Lat view | left wrist plain film | initial study | 394 x 964 px
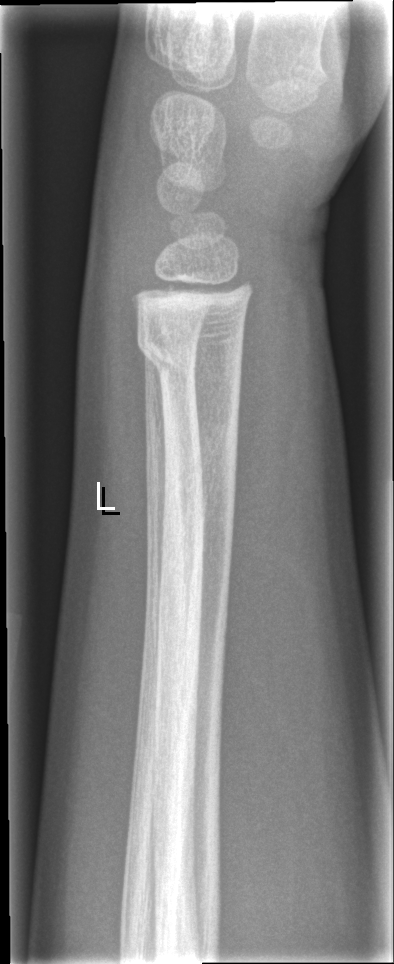 Findings: (pixel coordinates, top-left origin, xyxy) One bone fracture at 134 330 247 394.